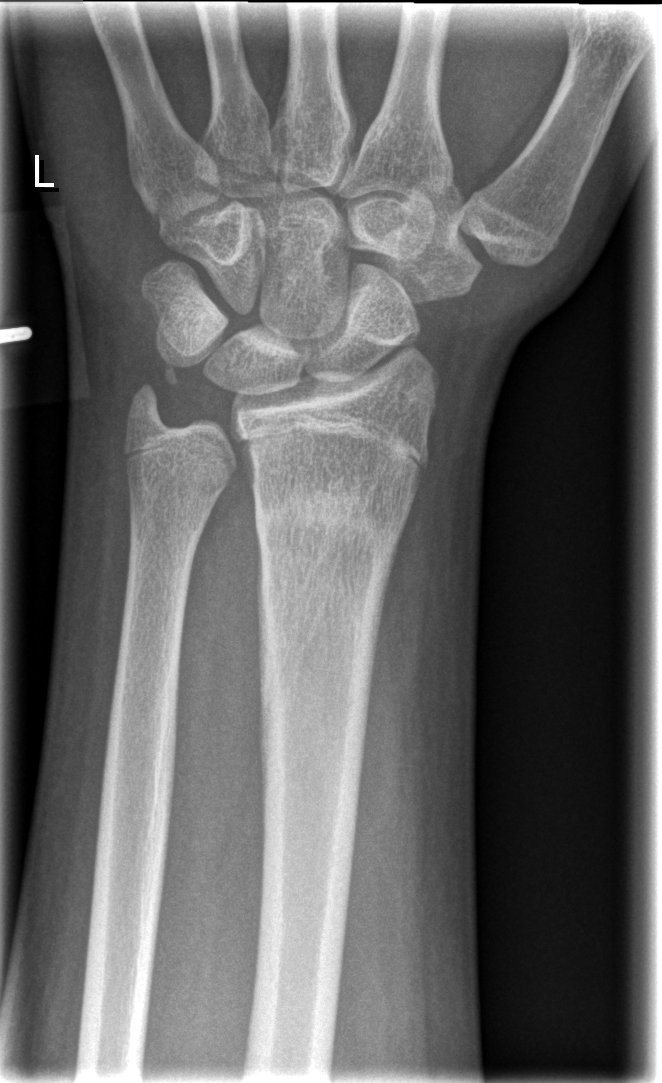
Left wrist plain radiograph of the wrist, PA projection, age 16.1 y, male, detector: Siemens, image width 95.3 mm:
Fx — 251 480 405 570; 118 366 187 434. AO/OTA classification: 23r-M/3.1; 23u-E/7.